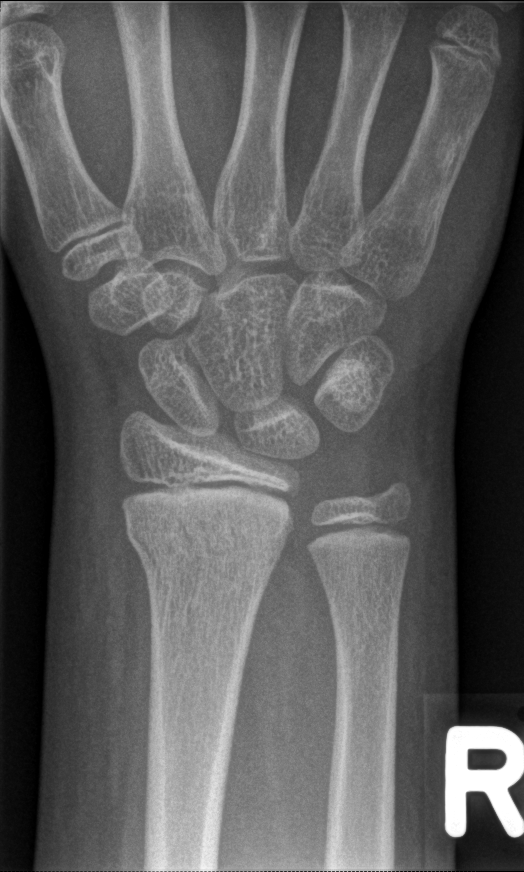
Rt wrist X-ray · PA/AP projection · Siemens
(coordinates are [x1, y1, x2, y2] in image pixels)
Q: Any fracture seen?
A: Fracture — <123,491>-<296,577>